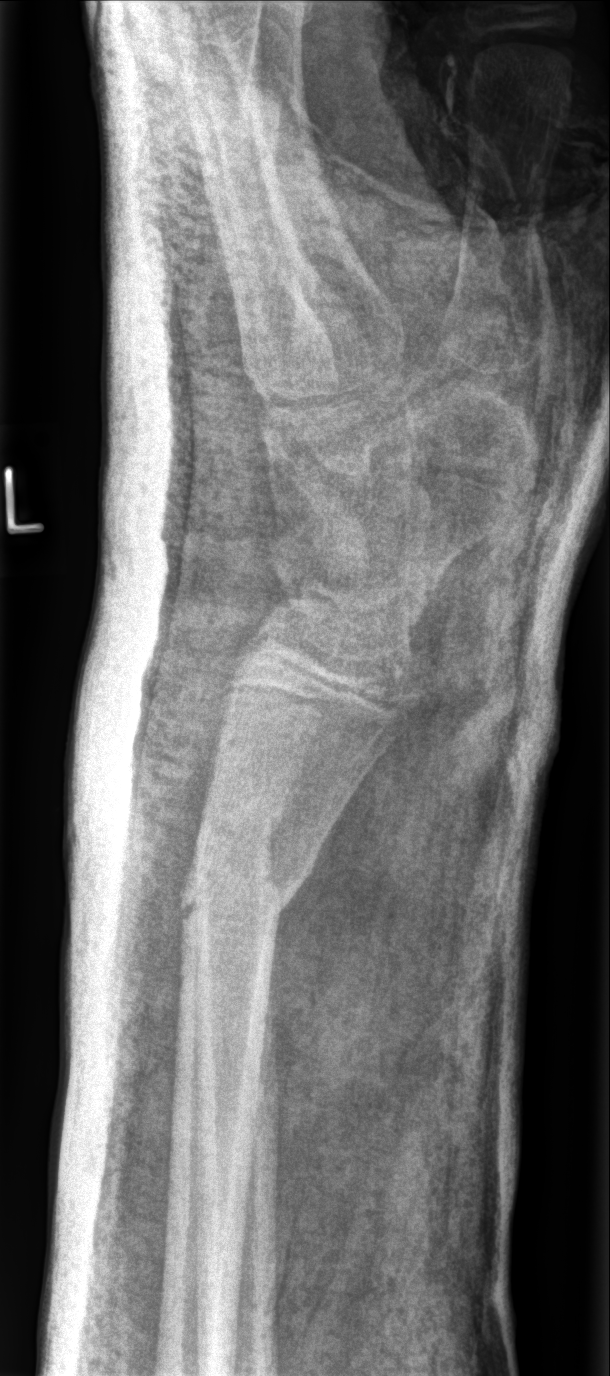

Left wrist plain film, lat, follow-up study, image width 87.8 mm.
Bone fracture = <175,868>-<316,932> <196,779>-<289,850>